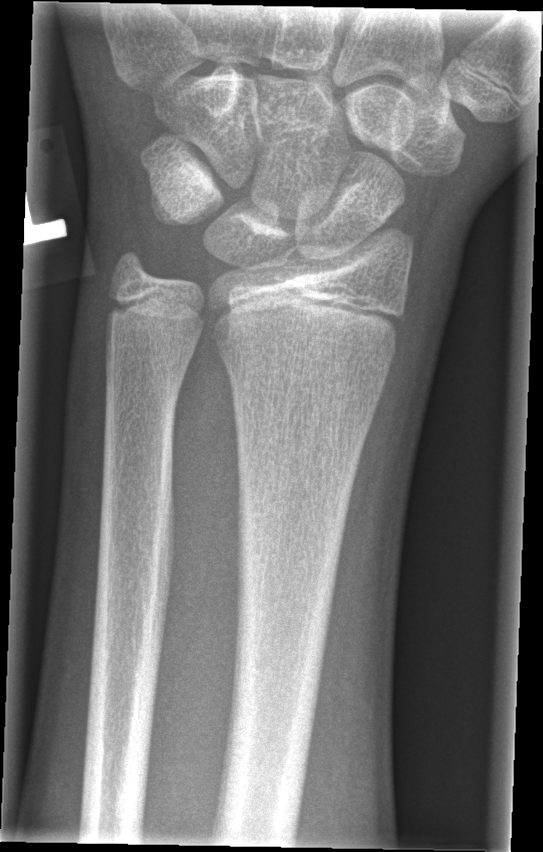
Lt wrist XR, posteroanterior projection, girl, 13.2 yo, detector: Siemens:
FINDINGS — Fracture: none labeled.